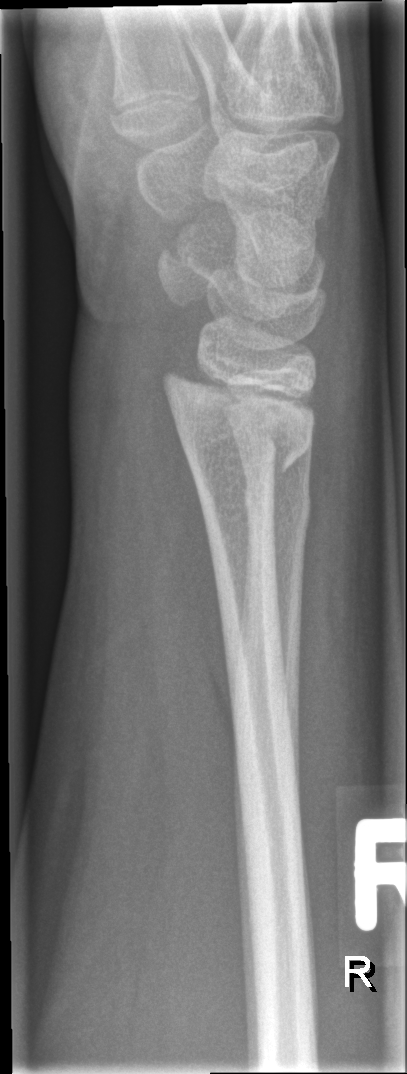

Right wrist pediatric wrist radiograph · lat view · pediatric patient (boy, age 12.3) · Siemens.
Findings: Pronator quadratus fat-pad sign identified at [x1=126, y1=317, x2=237, y2=757]. Two bone fractures at [x1=155, y1=365, x2=316, y2=470] [x1=242, y1=484, x2=312, y2=525].